Lat projection | L wrist X-ray | male, 14.3 yo | imaged through cast | acquired on Siemens.
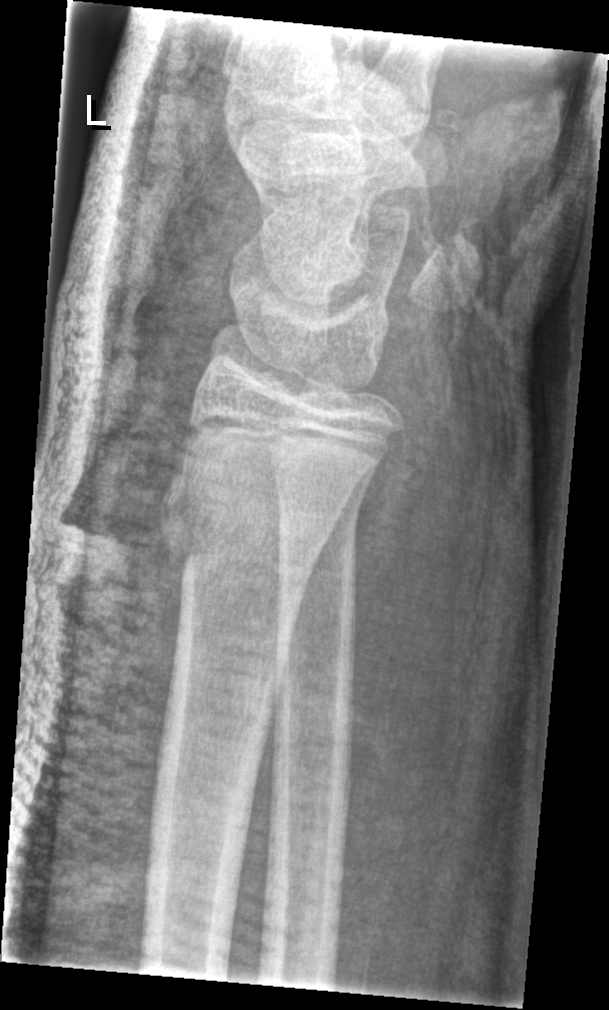 FINDINGS: One bone fracture at (153, 458, 344, 580).